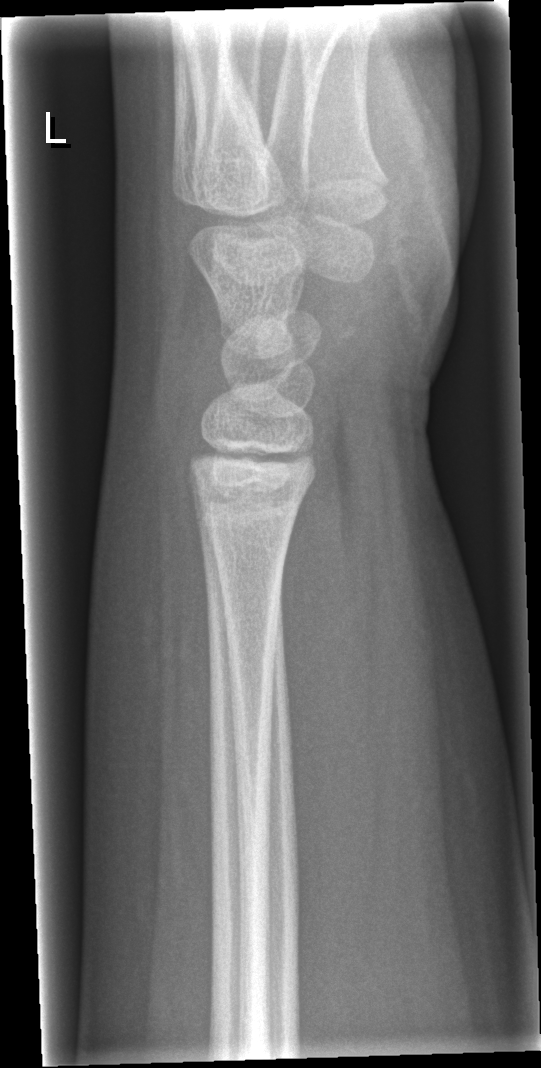 Lateral projection; left wrist plain film; pediatric patient (male, age 10.5); Siemens
Fx: none labeled